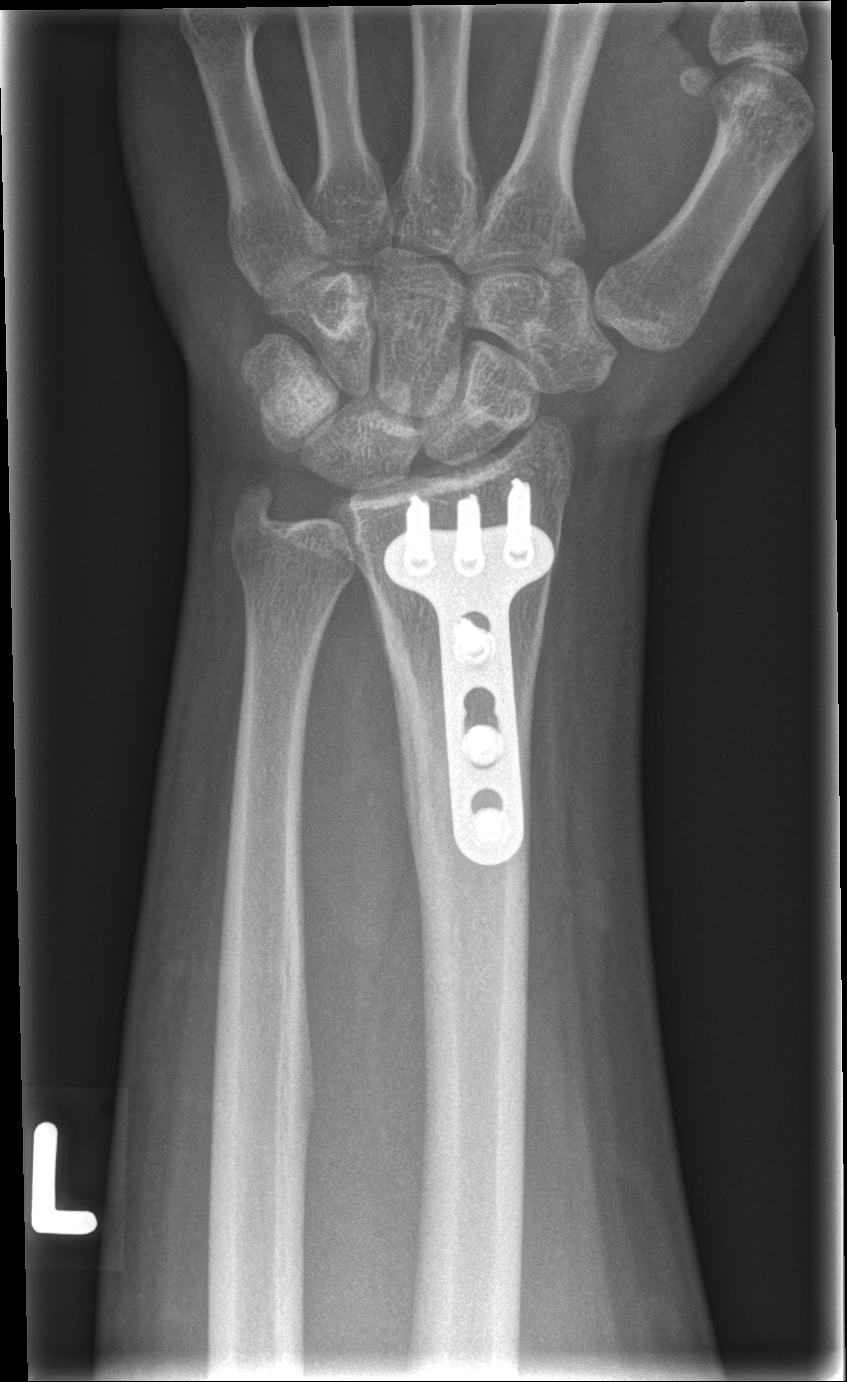

L wrist X-ray | frontal | male, 17.7 yo | follow-up | acquired on Siemens | 847x1382:
{"metal": "<381,476>-<558,869>", "fracture": "none labeled"}